Right wrist plain film | lateral projection | 71.9 mm image width:

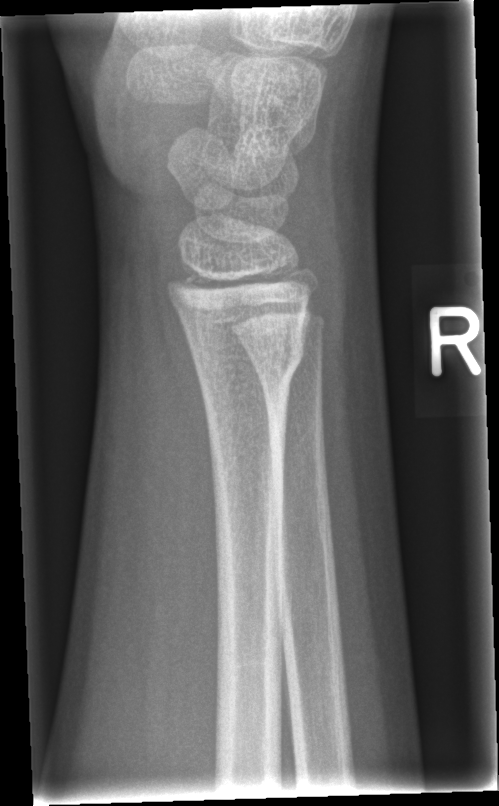
(bounding boxes in image-pixel xyxy)
Fx: [189, 339, 310, 392]
AO classification: 23r-M/2.1